Lateral | L pediatric wrist radiograph | male, 11.6 yo | in cast 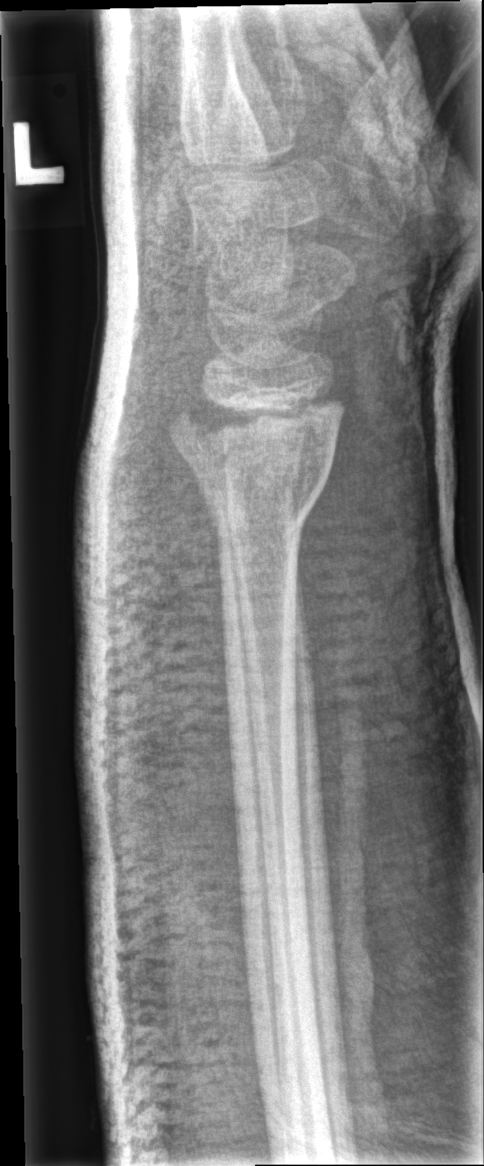

FINDINGS — Fracture classified AO/OTA 23r-E/2.1; 23u-M/2.1. Bone fracture — (165, 381, 345, 553).